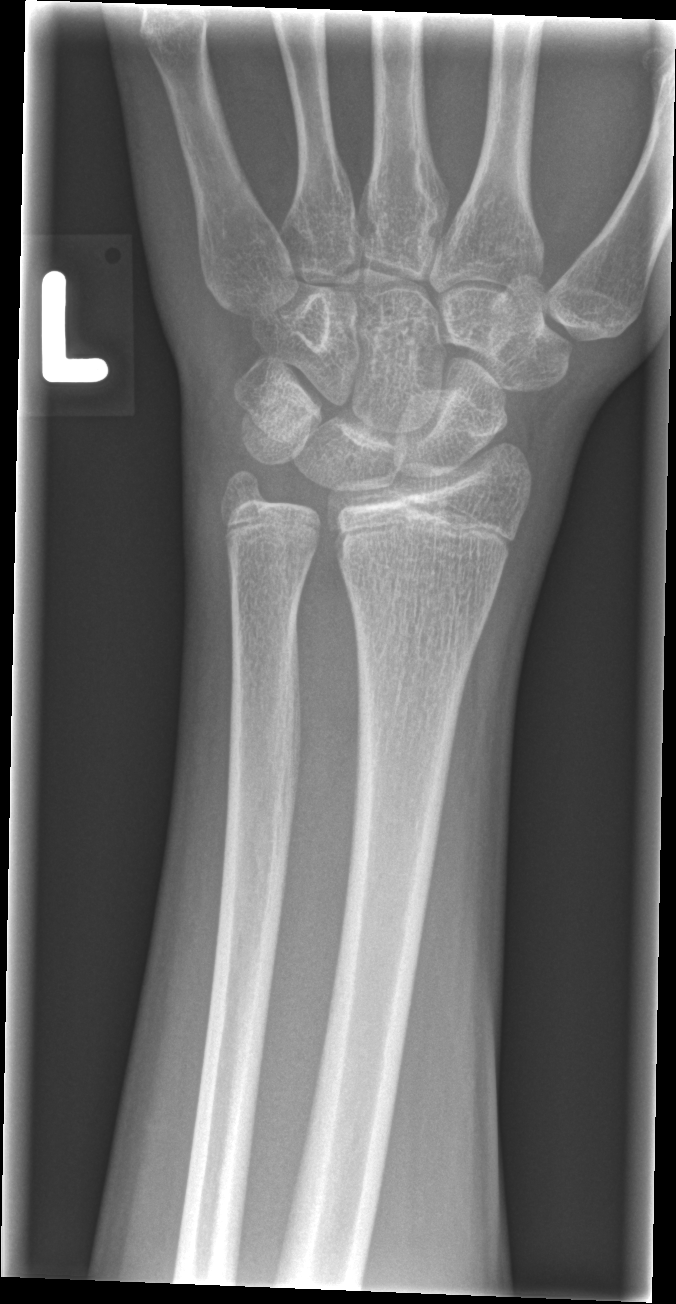

PA, Lt wrist XR, index exam, Siemens:
bone fracture = none labeled